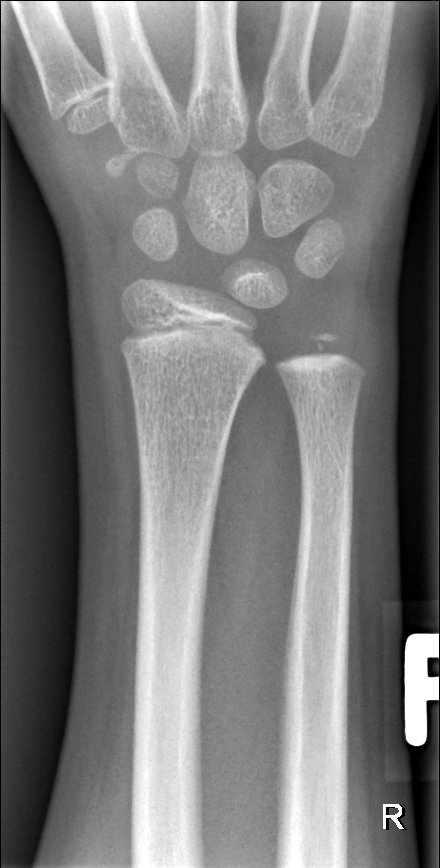

AP view | Rt wrist XR:
Bone fracture: none labeled